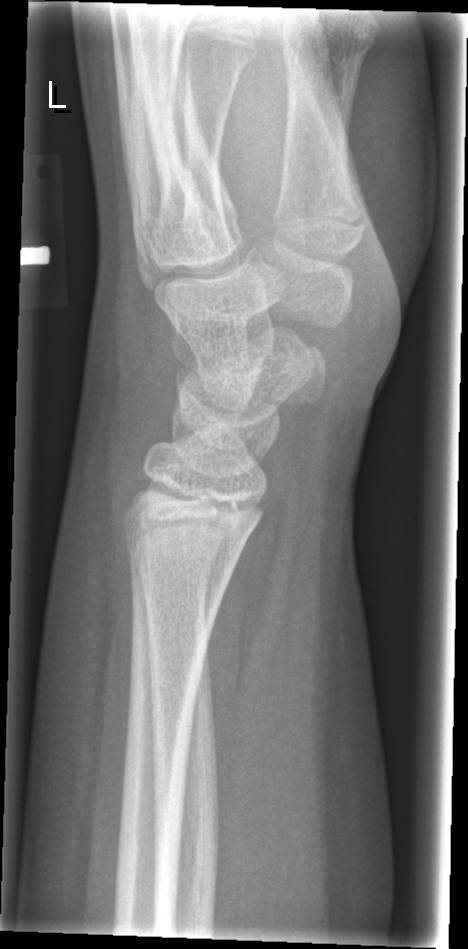
Lat projection, Lt pediatric wrist radiograph, 468x949.
FINDINGS — Fracture: none labeled.